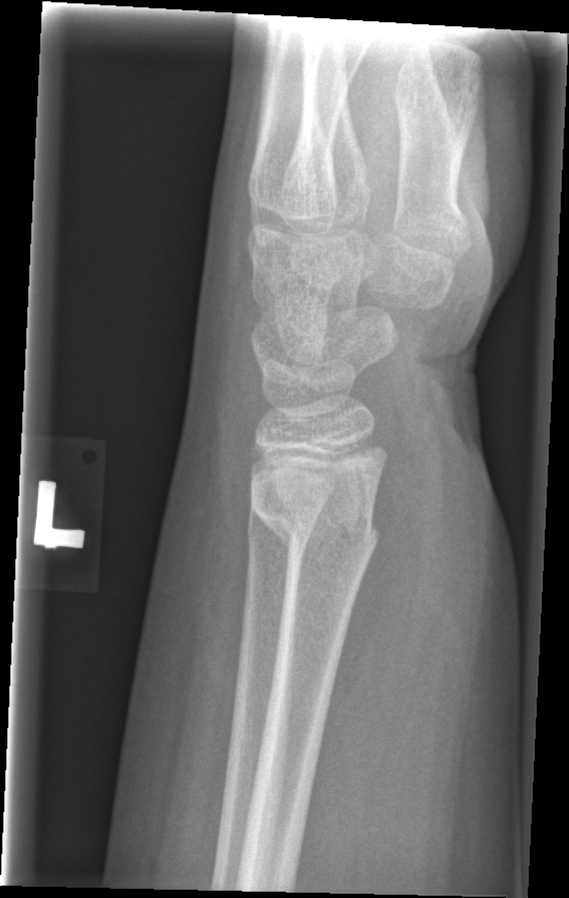 Lt plain radiograph of the wrist; lateral view; pediatric patient (female, age 8.9); detector: Siemens; 81.9 mm image width:
Q: Any fracture seen?
A: Bone fracture identified at [245, 496, 382, 560], [243, 493, 320, 568]
Q: AO code?
A: AO/OTA classification: 23r-M/3.1; 23u-M/2.1